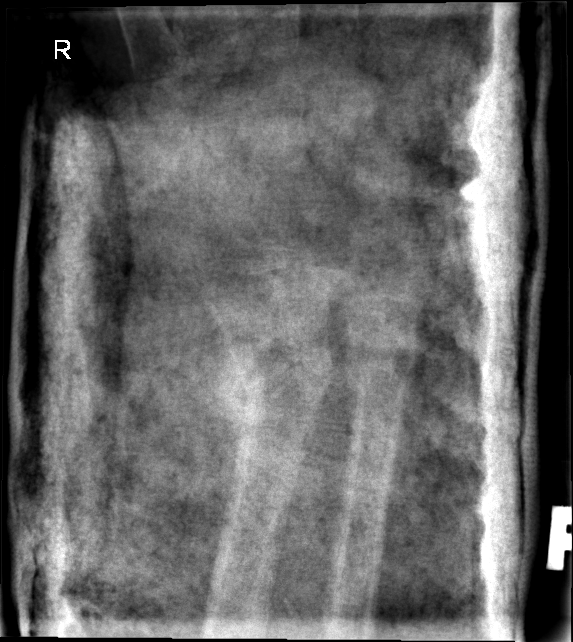
Frontal · right wrist radiograph · age 5.1 y, male · cast present · image width 82.5 mm:
AO classification: 23-M/3.1
Fx: <221,333>-<336,429>; <341,335>-<421,399>